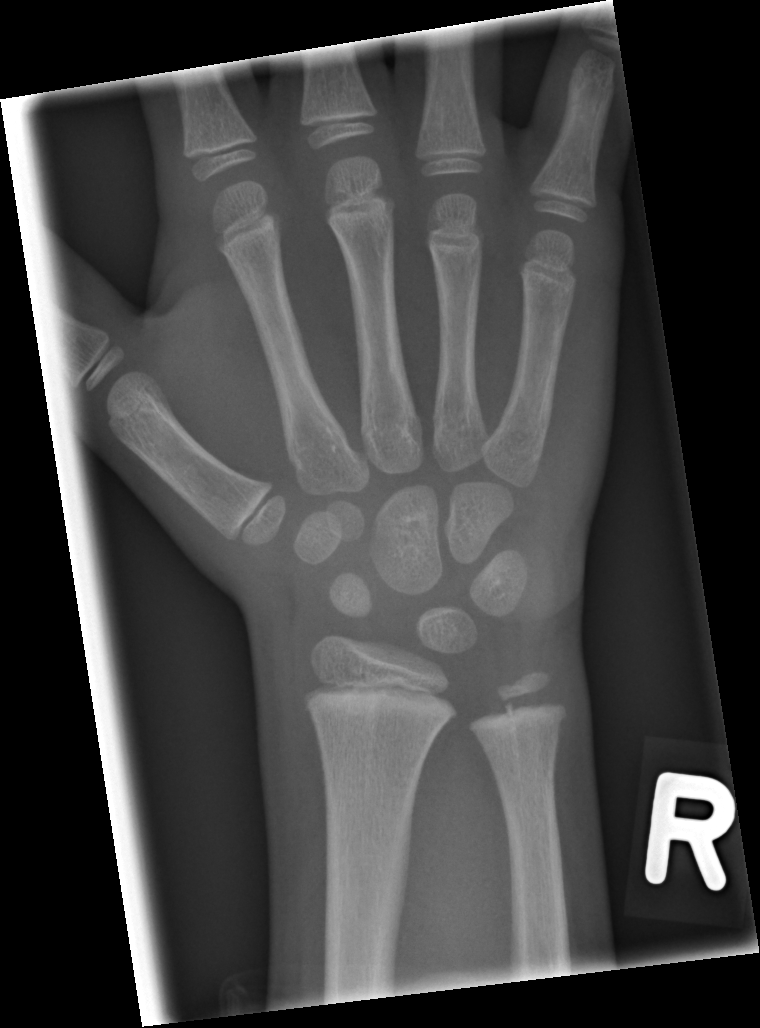

PA projection | Rt plain radiograph of the wrist:
FINDINGS: No fracture bounding box.